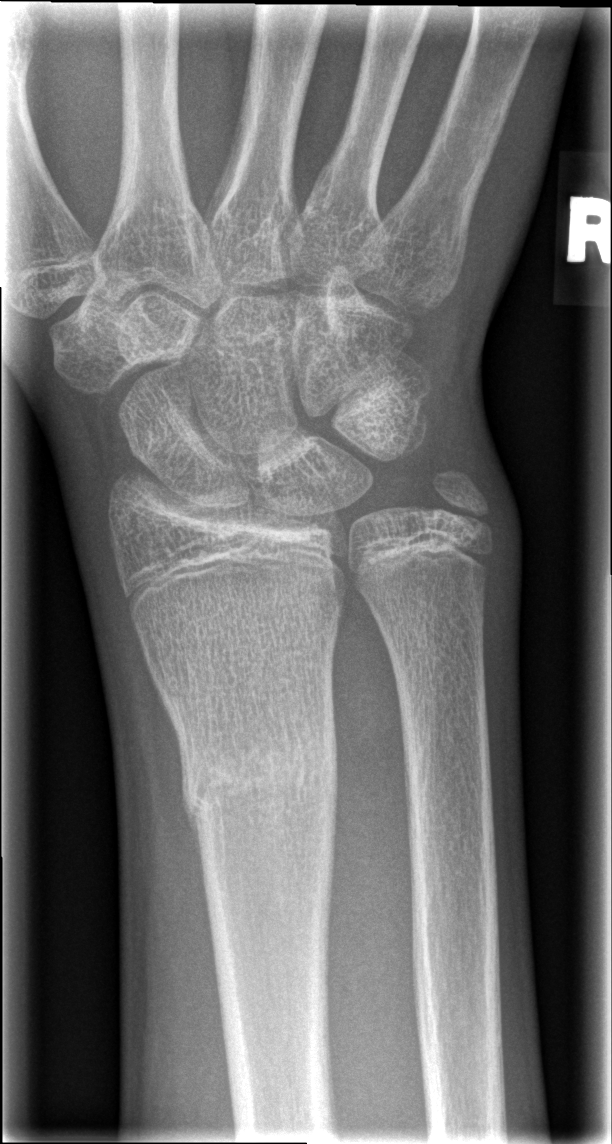

Frontal · right wrist X-ray · follow-up
AO/OTA classification: 23r-M/2.1.
Fracture: (177, 720, 344, 838) (427, 469, 492, 532).
Reduced bone mineral density.